Lateral projection, right wrist plain film, boy, 11.7 yo, imaged through cast:
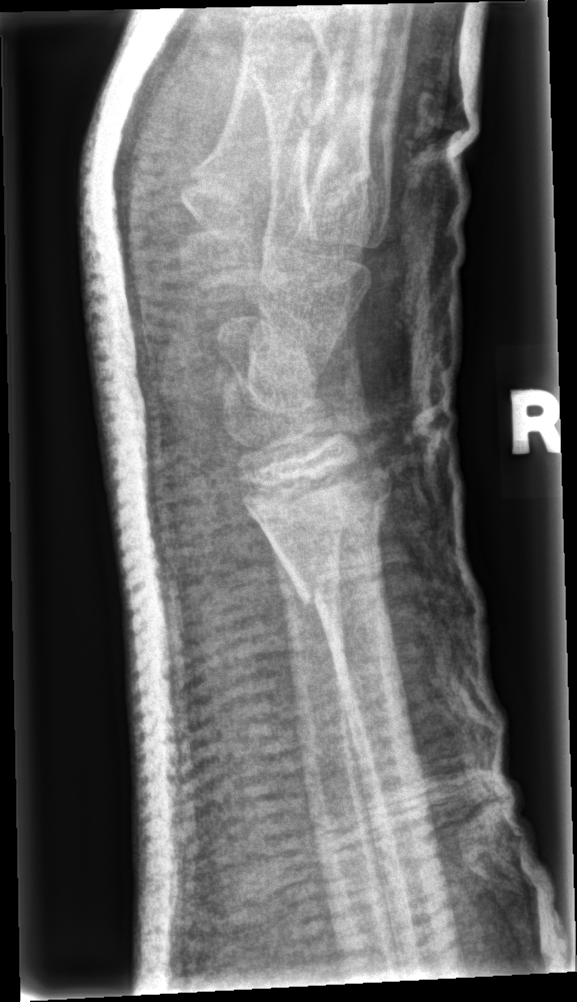
(bounding boxes in image-pixel xyxy)
Q: Locate any fractures.
A: Bone fracture identified at 283,459,398,609